Left wrist XR; frontal projection; pediatric patient (female, age 14.3) — 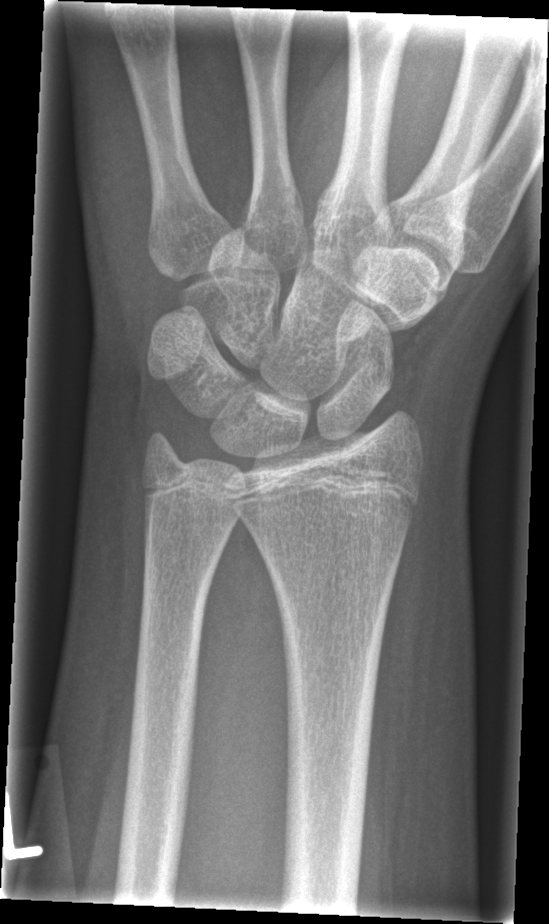 Fracture: none labeled.